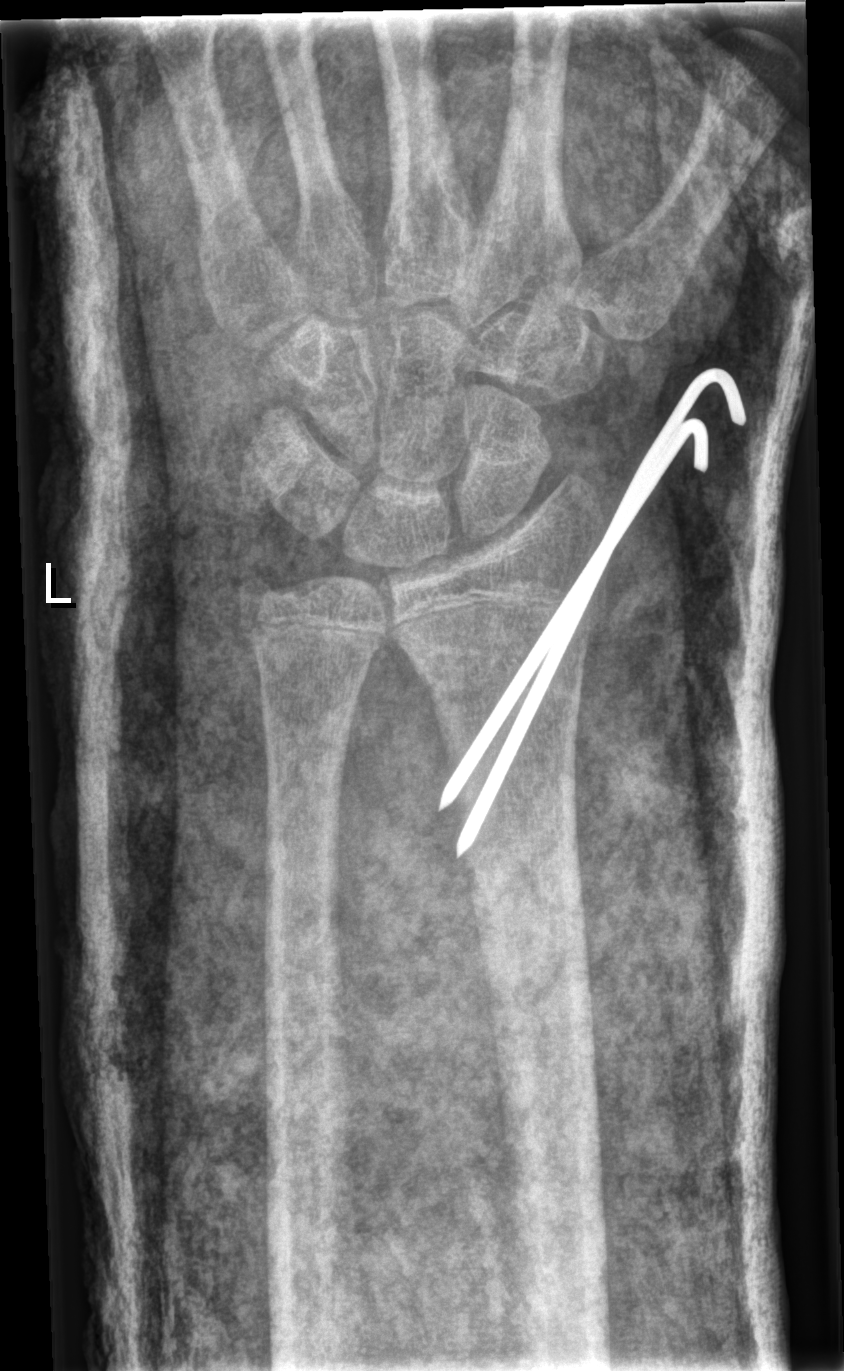 Left wrist X-ray · posteroanterior view · in cast —
Fracture classified AO/OTA 23r-M/3.1. Metal — [x1=441, y1=369, x2=748, y2=857]. Fx — [x1=407, y1=633, x2=592, y2=725].